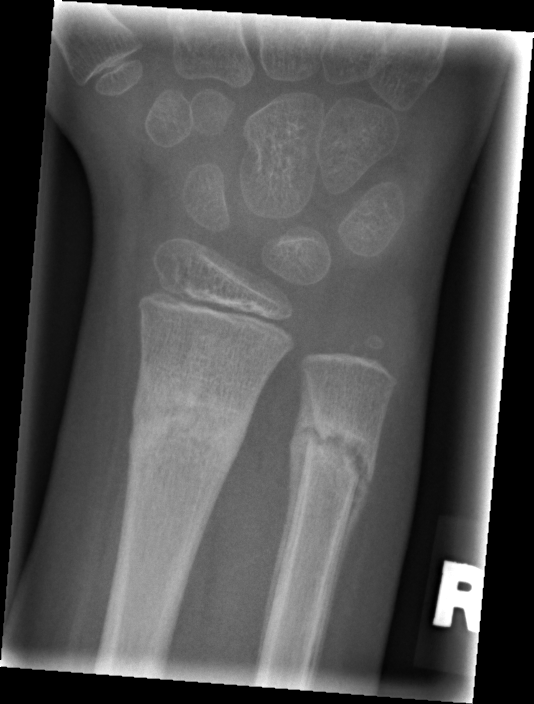 Rt wrist plain film, PA view, image size 534x704:
FINDINGS — Osteopenic. Fracture: 126 369 256 469 | 297 411 378 501. Fracture classified AO/OTA 23r-M/2.1; 23u-M/3.1. Periosteal reaction — 256 372 315 672 | 304 469 374 682.